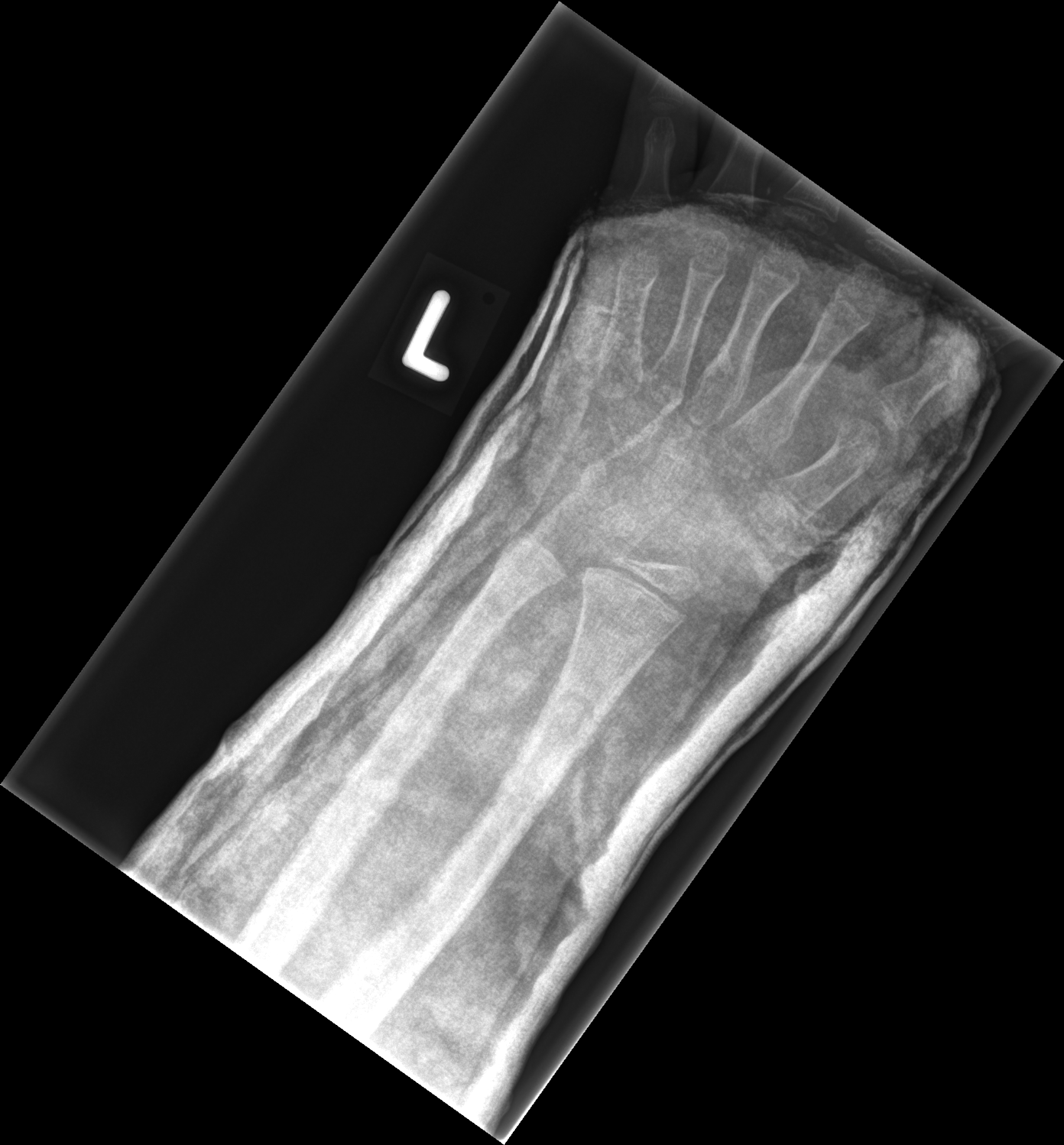
Left wrist radiograph · frontal · follow-up study · detector: Siemens —
  fracture: 1 @ <537,667>-<609,763>